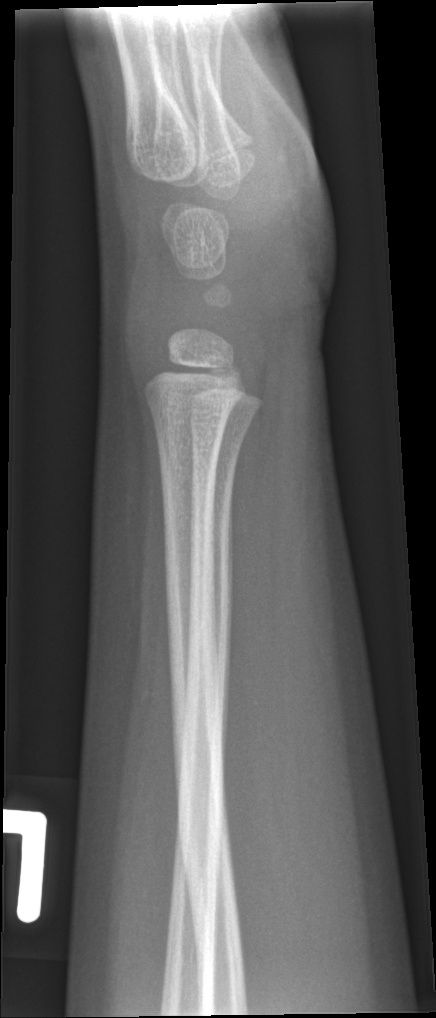

Lateral, L wrist XR, girl, 5.1 yo:
Fx = none labeled